PA projection, left wrist X-ray, pediatric patient (female, age 6.9), follow-up study:

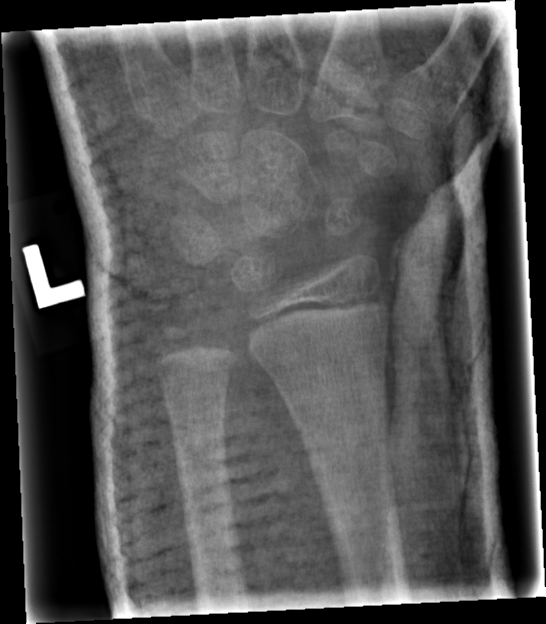
Findings: (coordinates are [x1, y1, x2, y2] in image pixels) Fracture — [x1=296, y1=418, x2=396, y2=472]. AO/OTA classification: 23r-M/3.1.